Lat · R wrist XR · 4.9y M · 53.4 mm image width. 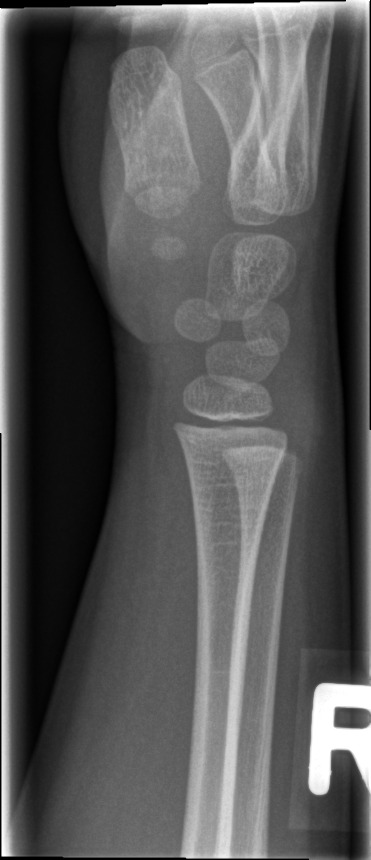

FINDINGS: No fracture labeled.